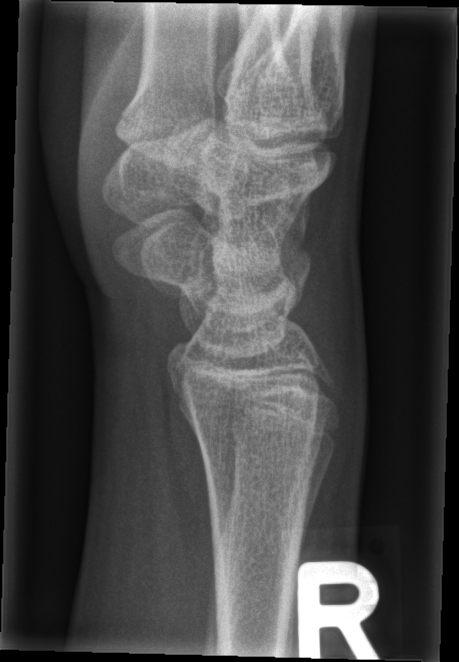 Right wrist X-ray | lateral:
FINDINGS — No Fx annotated.